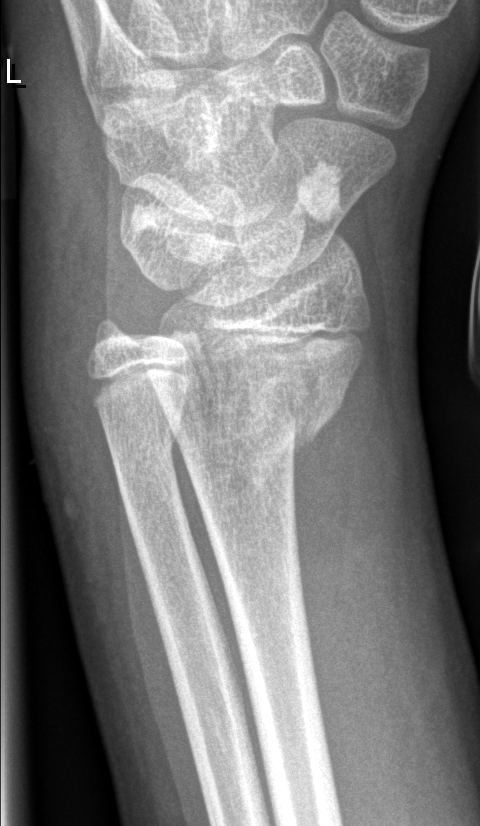
Lateral view; left wrist plain radiograph of the wrist; image size 480x826
- Fx: 148 364 360 496; 102 397 184 479.
- Fracture classified AO/OTA 23r-M/3.1; 23u-M/2.1.
- Osseous lesion — 292 159 348 227.